Lat | left wrist X-ray | pediatric patient (male, age 12.8) —
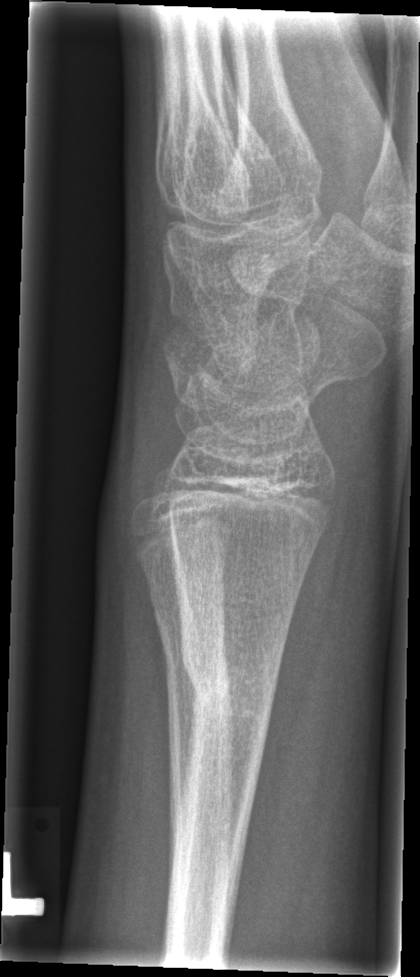

Findings: Fx — [178, 627, 283, 737]; [156, 611, 232, 702]. AO code 23-M/2.1.